Left wrist plain film, lateral projection, pediatric patient (boy, age 7.9), Siemens:

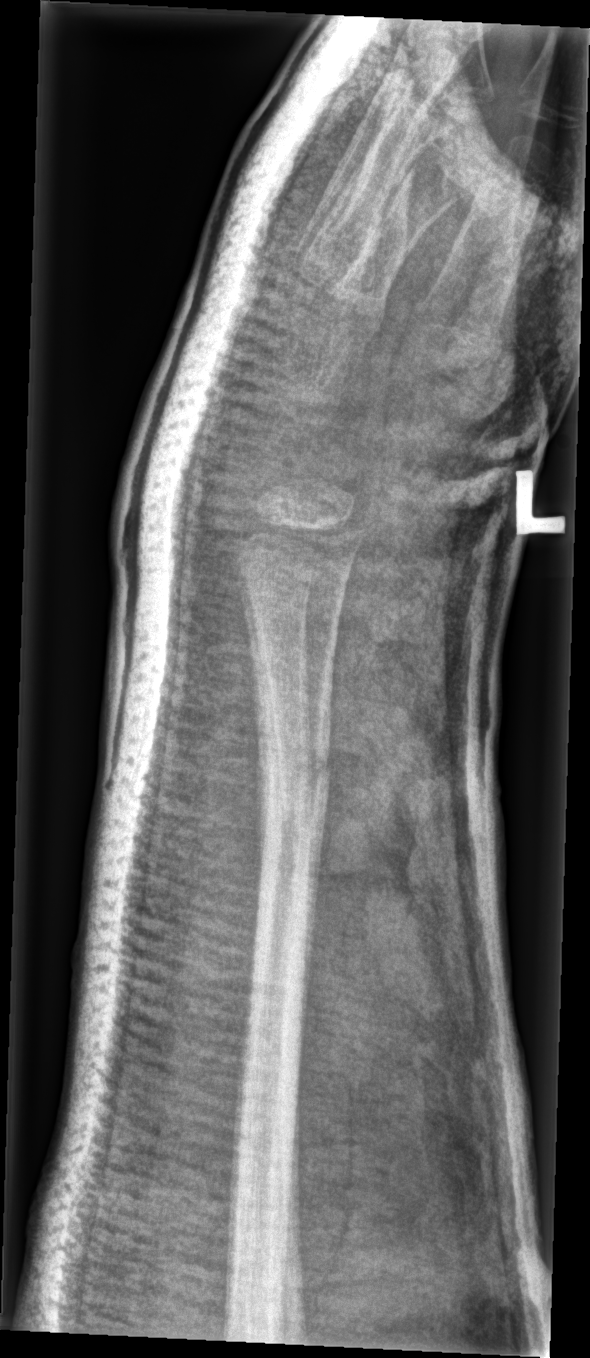 Fx: 1 @ (251, 729, 337, 814)